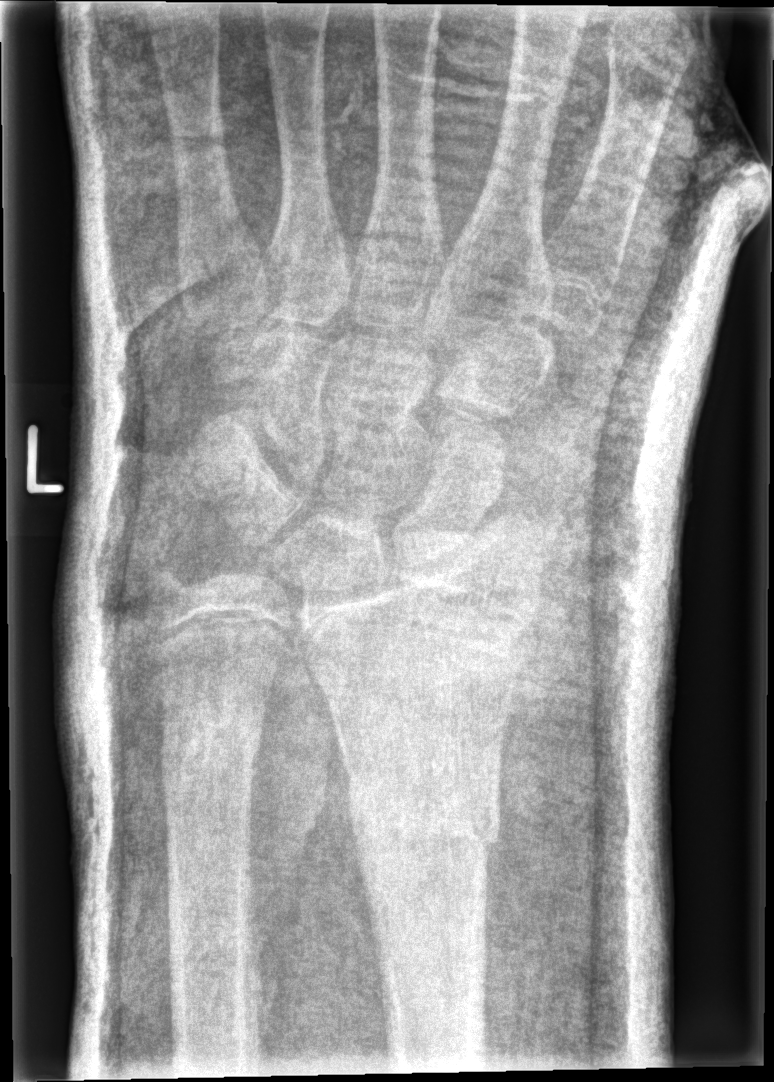 Frontal projection, left wrist plain radiograph of the wrist, cast present —
AO classification = 23-M/3.1
Fx = 2 @ 348,797,502,865
  157,710,264,781